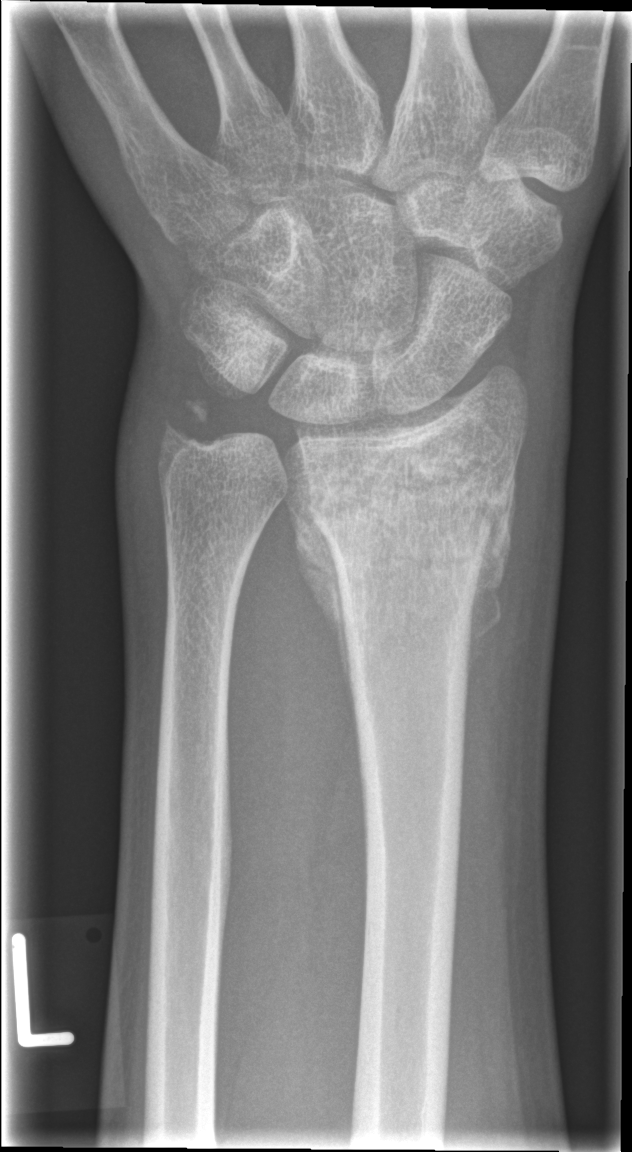

PA | L wrist X-ray | pediatric patient (boy, age 17.3).
Periosteal reaction: 2 @ (left=286, top=499, right=358, bottom=720); (left=467, top=464, right=518, bottom=696)
AO/OTA: 23r-M/3.1; 23u-E/7
Fracture: 2 @ (left=304, top=442, right=522, bottom=614), (left=145, top=390, right=225, bottom=473)